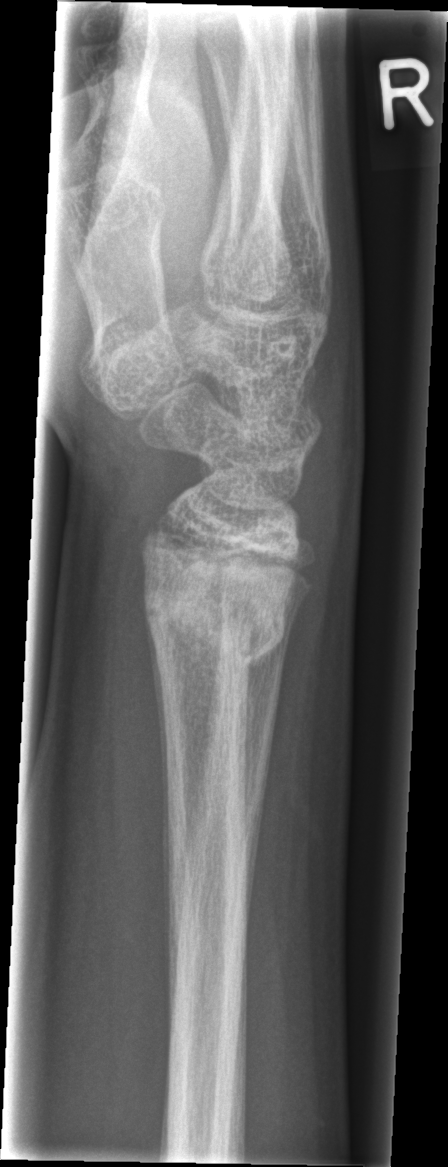
Lateral view · R plain radiograph of the wrist · pediatric patient (boy, age 14.2):
* Coordinates are [x1, y1, x2, y2] in image pixels.
* Osteopenia.
* AO code 23r-M/3.1; 23u-E/7.
* Fx: (136, 538, 296, 678).
* Periosteal new bone identified at (141, 558, 170, 966).